Left wrist XR; lat view; subsequent exam; cast present; image 83.5 mm wide — 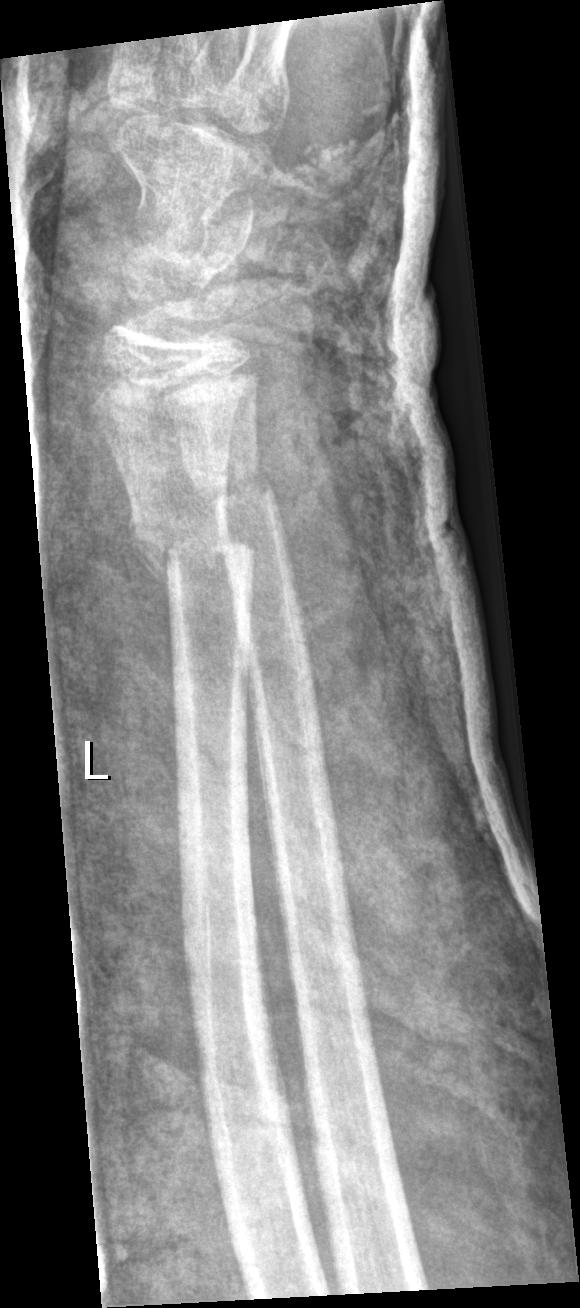

fracture = 2 @ (122, 507, 258, 593), (201, 458, 281, 521)
AO code = 23-M/3.1